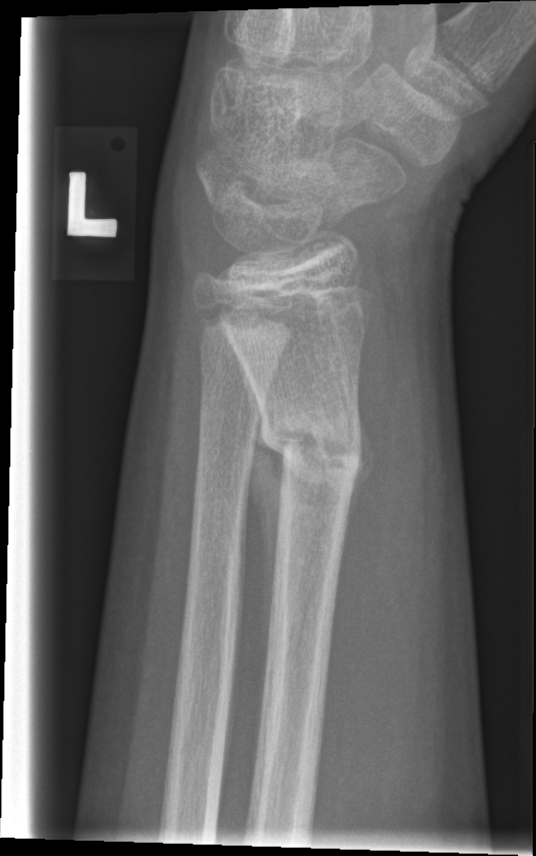
Lateral projection; left wrist plain film; age 9.4 y, girl.
fracture: 1 @ [257, 408, 365, 499]
osteopenia: present
periostealreaction: 2 @ [234, 344, 289, 764]; [345, 409, 376, 536]